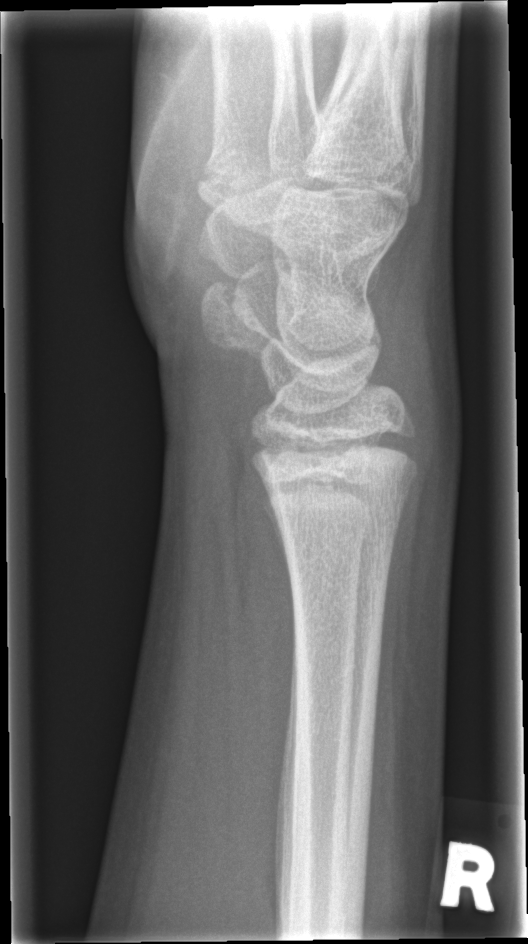 Right wrist radiograph; lateral view; age 12.1 y, male:
Findings: Fracture: none labeled.